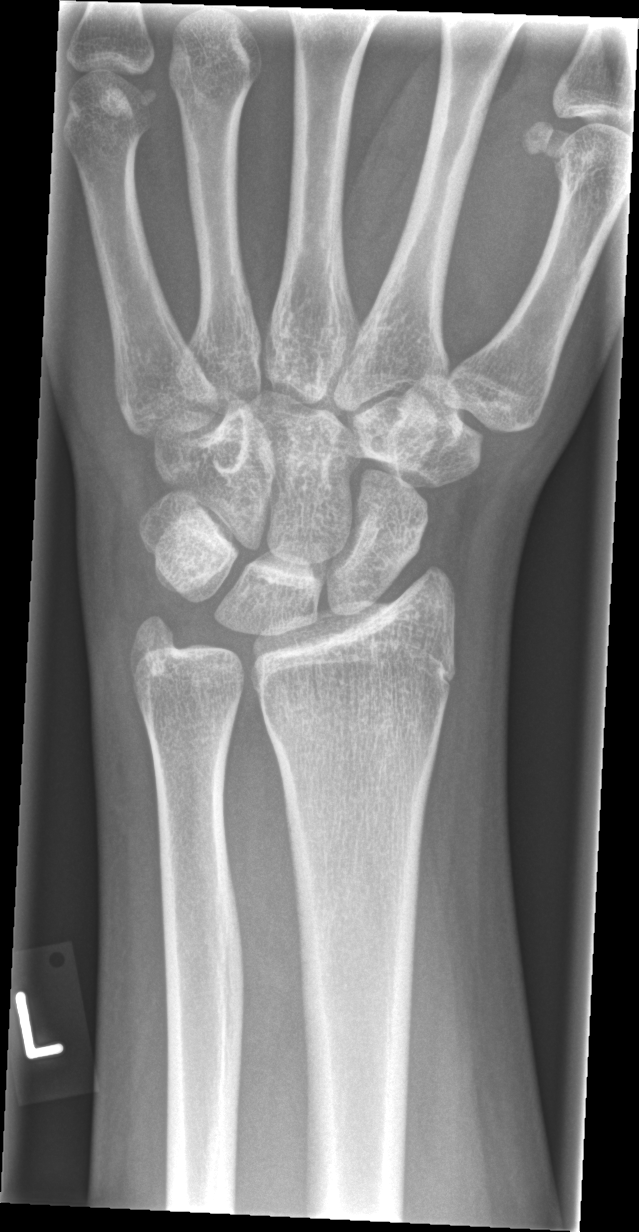 Left wrist plain radiograph of the wrist; frontal; index exam; 639 by 1232 pixels
Fracture: none labeled.